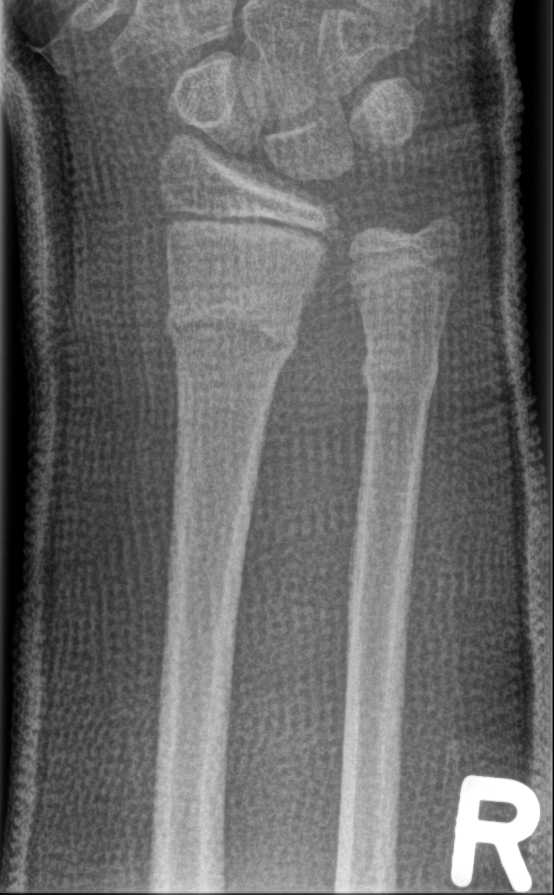 Right wrist XR, PA view, Siemens:
  ao: 23r-M/2.1
  fracture: 2 @ (left=164, top=295, right=302, bottom=366), (left=356, top=340, right=444, bottom=405)